Right plain radiograph of the wrist, lateral projection, 7.6y M, subsequent exam — 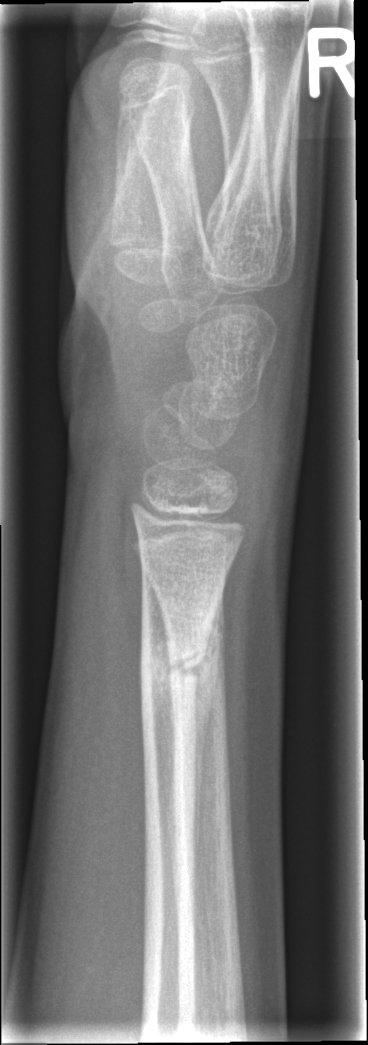

Bounding boxes in image-pixel xyxy.
Periosteal new bone — 194,595,220,864.
Fracture — 135,636,212,704.
Osteopenia.